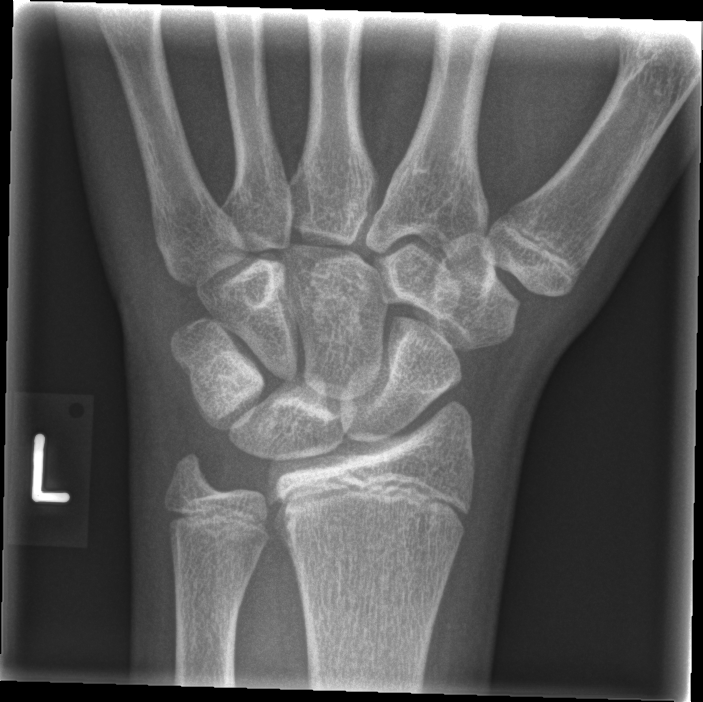

Left wrist plain radiograph of the wrist, AP projection, 703 by 702 pixels —
Findings: No fracture annotation.